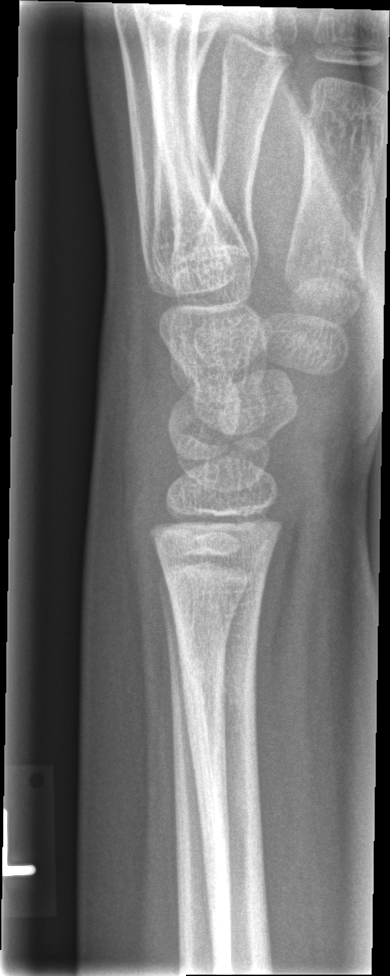 Lt plain radiograph of the wrist · lateral:
FINDINGS — Fracture classified AO/OTA 23r-M/2.1. One Fx at 173,628,267,754.